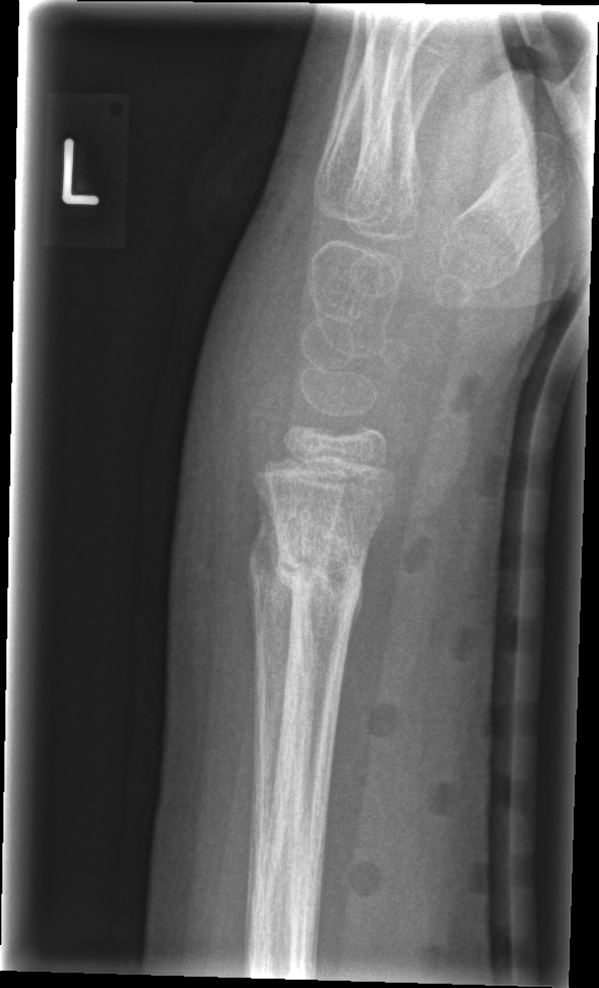 Left plain radiograph of the wrist; lateral view; subsequent exam; in cast; 599 x 988 px.
Fracture: 2 @ 269 537 370 616 | 246 537 323 615
Soft-tissue swelling: 1 @ 167 178 320 630
Osteopenia: present